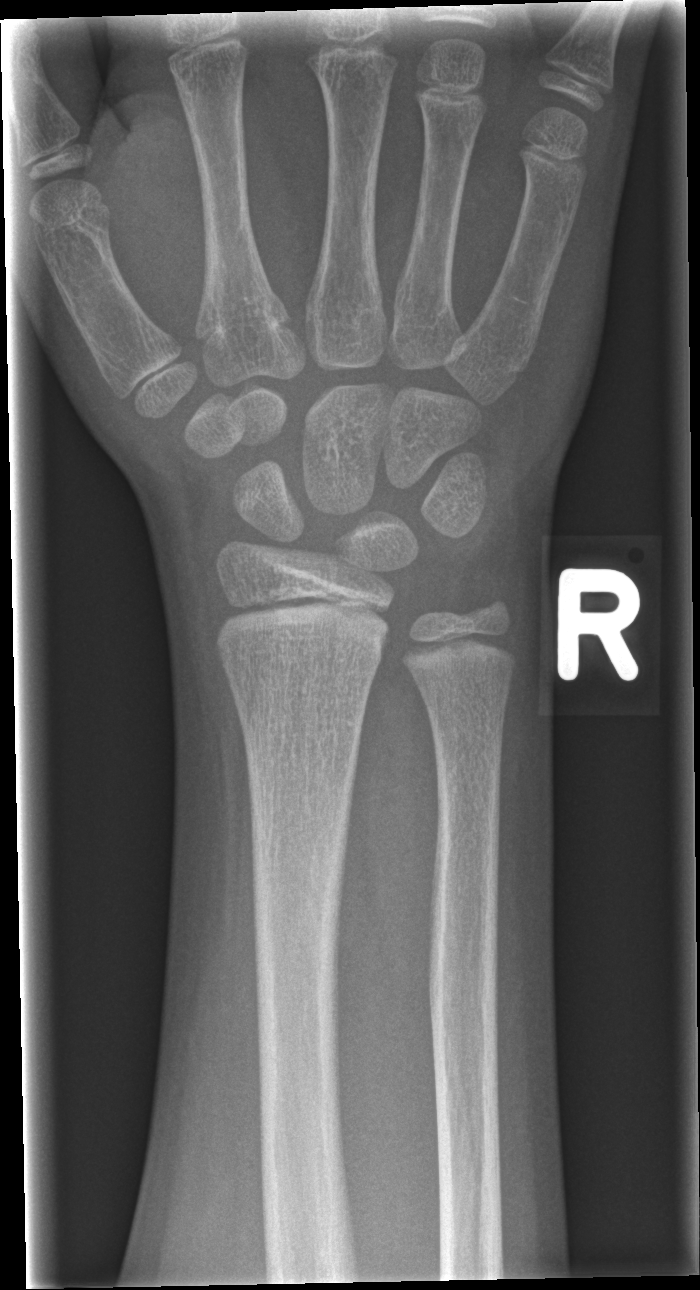
R wrist radiograph; PA/AP projection; 700 by 1290 pixels —
• No fracture labeled.